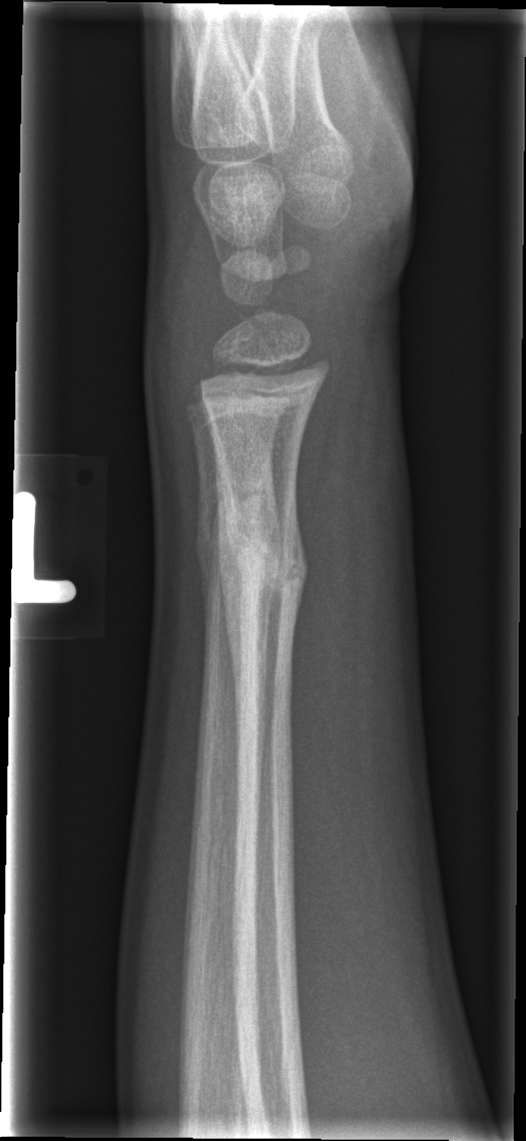
Left wrist X-ray · lateral · Siemens —
AO code 23-M/3.1. Bone fracture — bbox(215, 518, 311, 605).